L plain radiograph of the wrist, PA projection, pediatric patient (girl, age 13.4), 599 by 940 pixels. 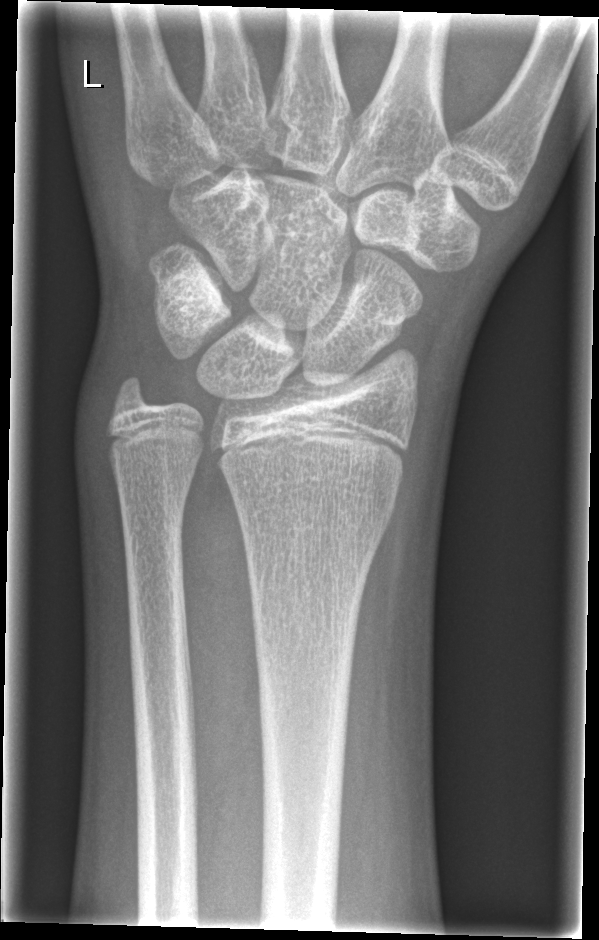

  fracture: none labeled